Lateral projection; L wrist X-ray; index exam. 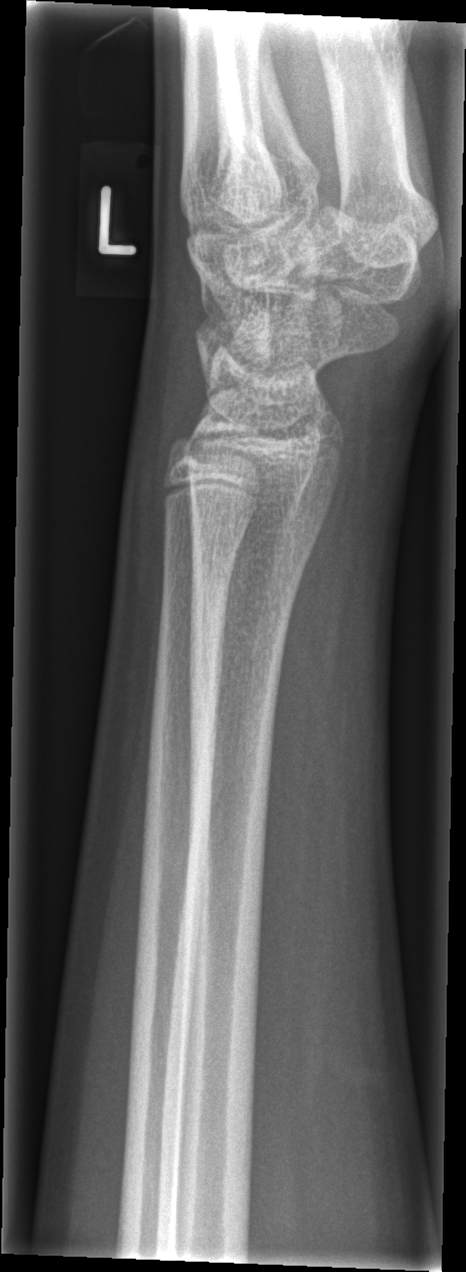 • No fracture annotation.